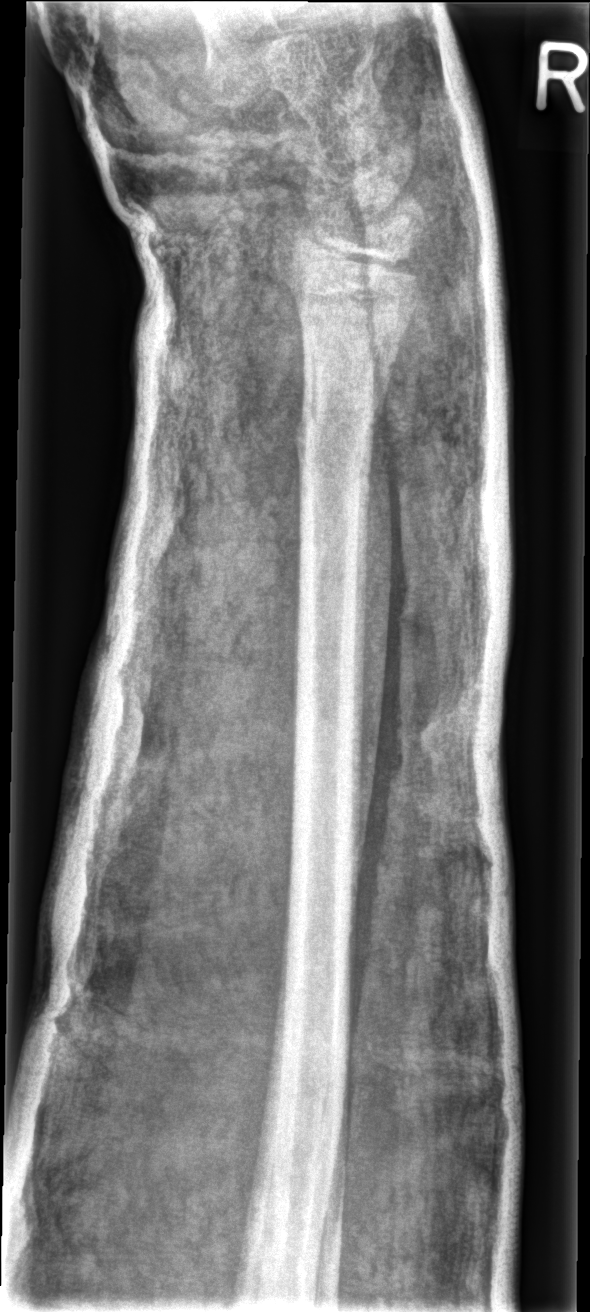

Lateral, Rt wrist X-ray, cast in situ
- AO code 23-M/3.1.
- Fx: <294,395>-<388,473>.